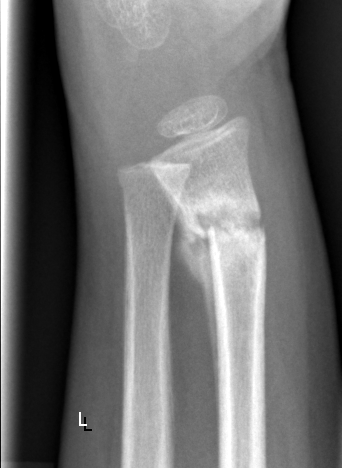 Lateral view; left wrist pediatric wrist radiograph; pediatric patient (male, age 3.9); 342 by 468 pixels
Periosteal reaction: bbox(155, 173, 220, 429)
Fx: bbox(181, 194, 269, 268)
AO classification: 23r-M/3.1